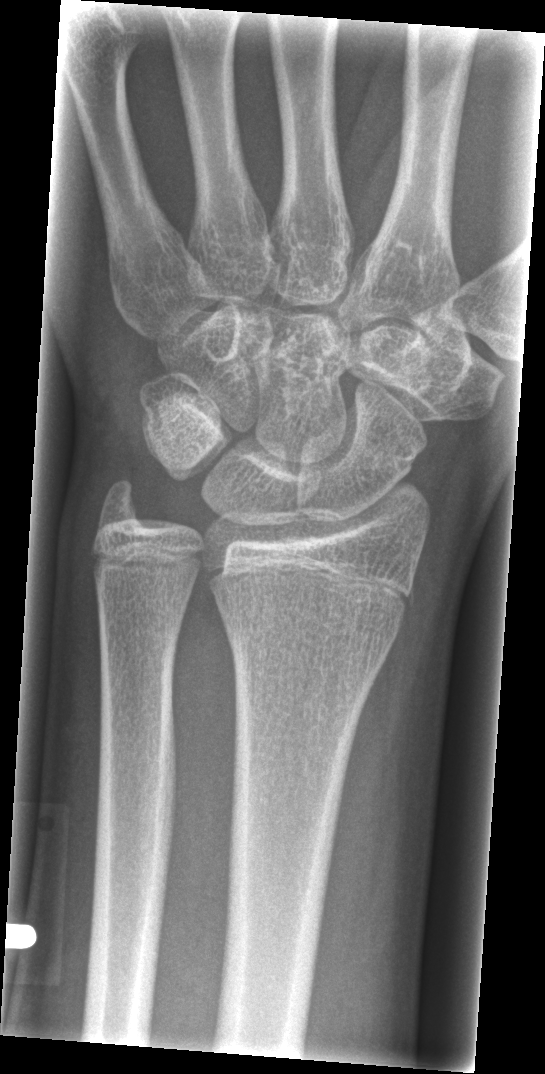
L wrist plain film | PA/AP | pediatric patient (girl, age 14.5)
{
  "fracture": "none labeled"
}